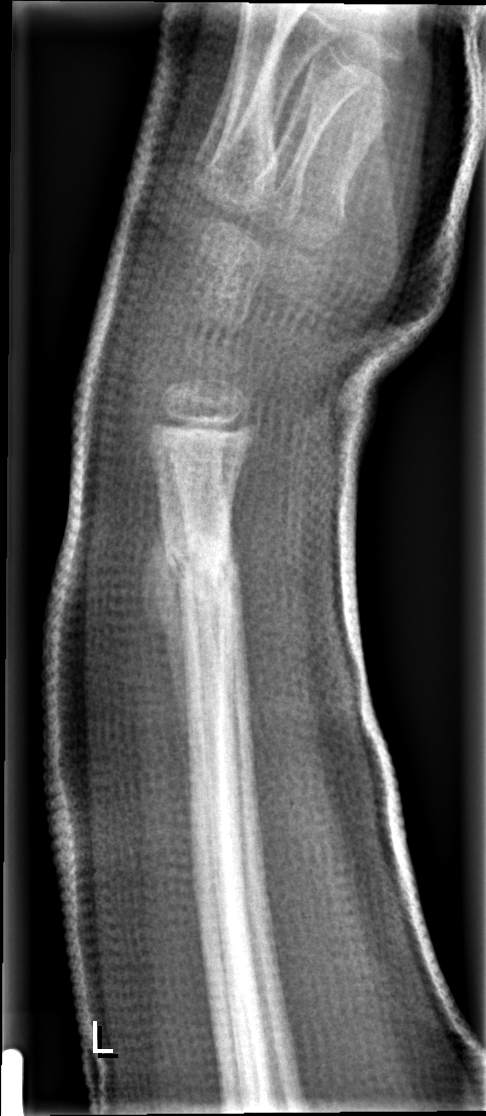

Lat view | left wrist pediatric wrist radiograph | 5-year-old boy | subsequent exam
FINDINGS: Periosteal thickening — 138 495 193 787 | 227 517 243 748. Fx: 158 525 240 598.